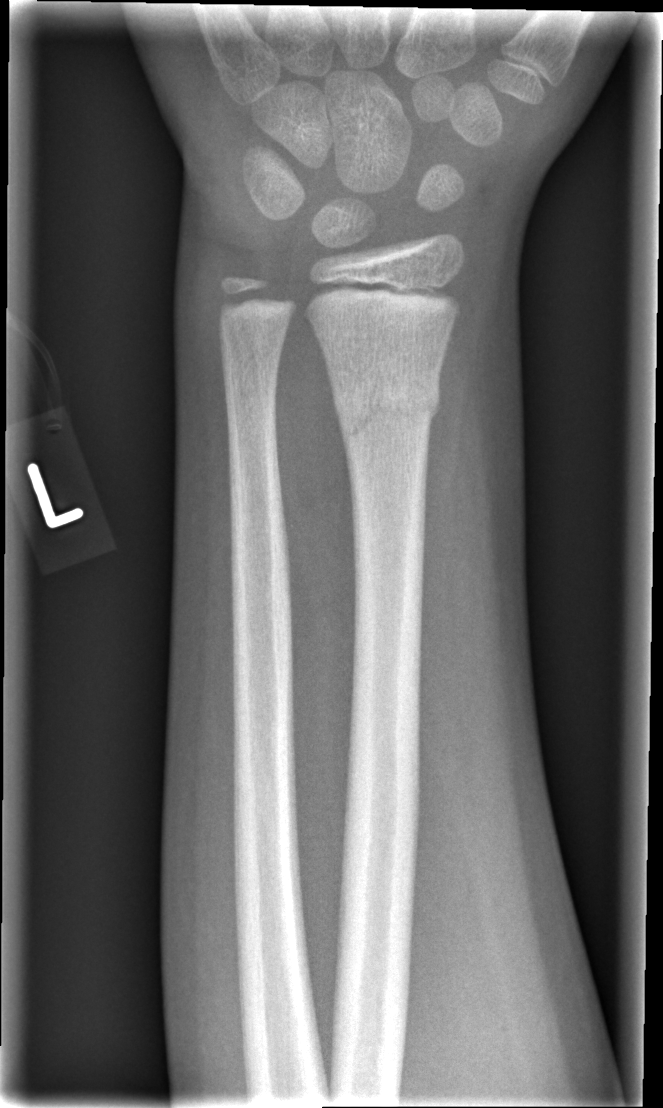
L wrist X-ray · frontal projection · 7.5-year-old female · acquired on Siemens · 663x1108.
FINDINGS: (bounding boxes in image-pixel xyxy) Bone fracture identified at [x1=328, y1=371, x2=446, y2=444]. Fracture classified AO/OTA 23r-M/3.1.